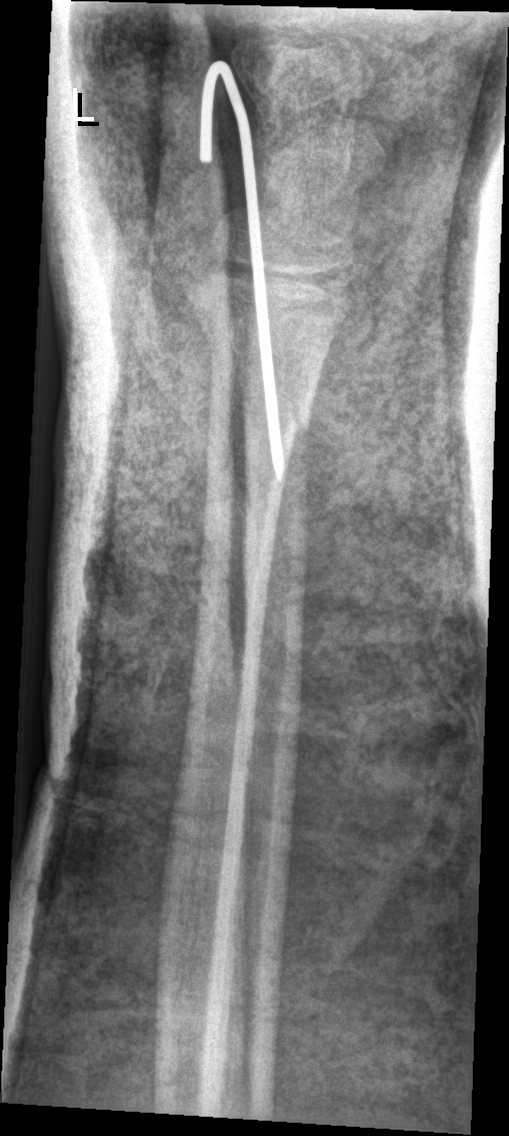

Left pediatric wrist radiograph · lat · 10.5y M · imaged through cast · 509 x 1136 px:
(pixel coordinates, top-left origin, xyxy)
Fx = 180 273 335 441
Metal = 1 @ 197 59 287 482
AO classification = 23r-M/3.1; 23u-M/2.1